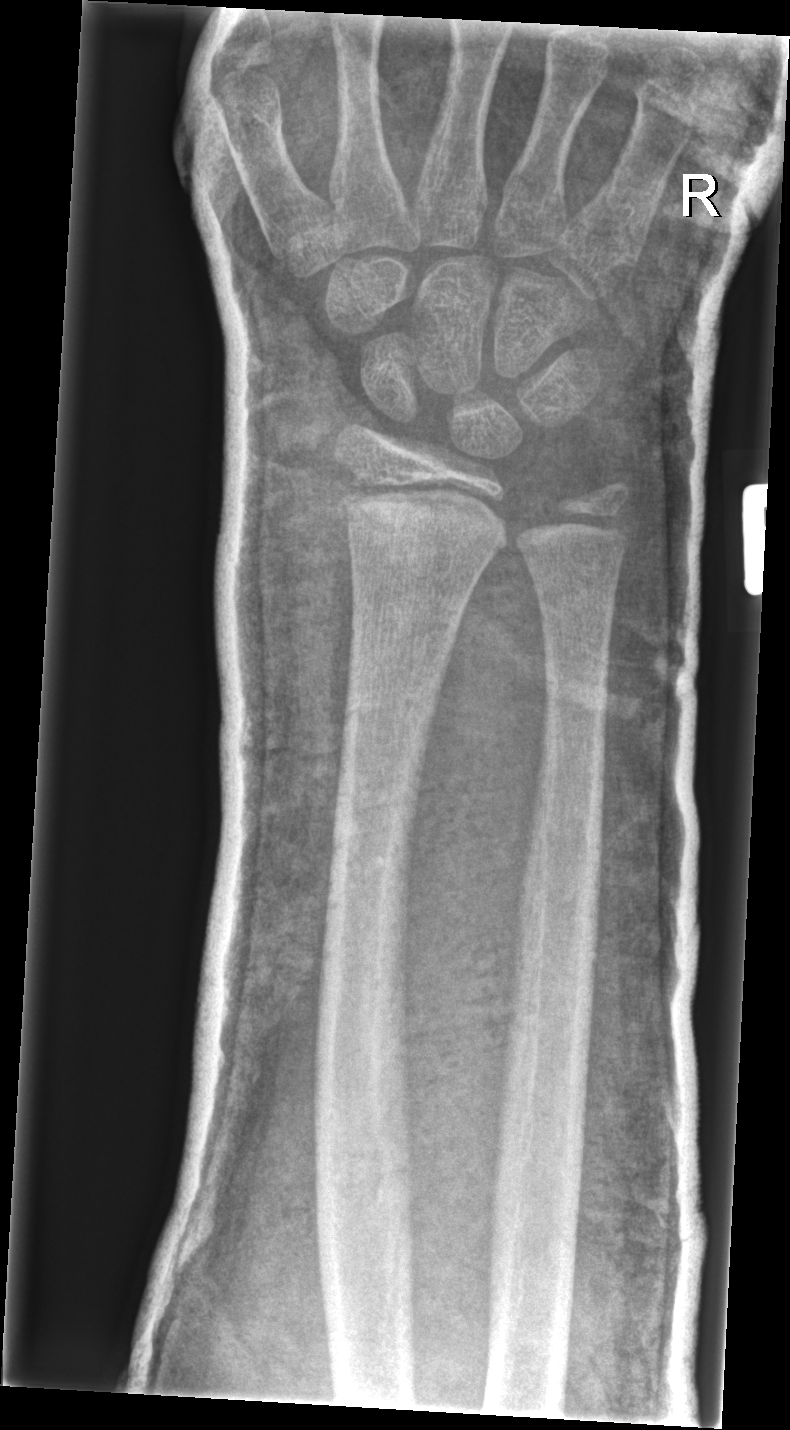
PA · right wrist plain film · pediatric patient (male, age 8.4) · imaged through cast · 113.8 mm image width:
(boxes as x1,y1,x2,y2 (top-left / bottom-right, pixel units))
AO code: 23r-E/2.1
Fx: 1 @ (325, 479, 519, 562)